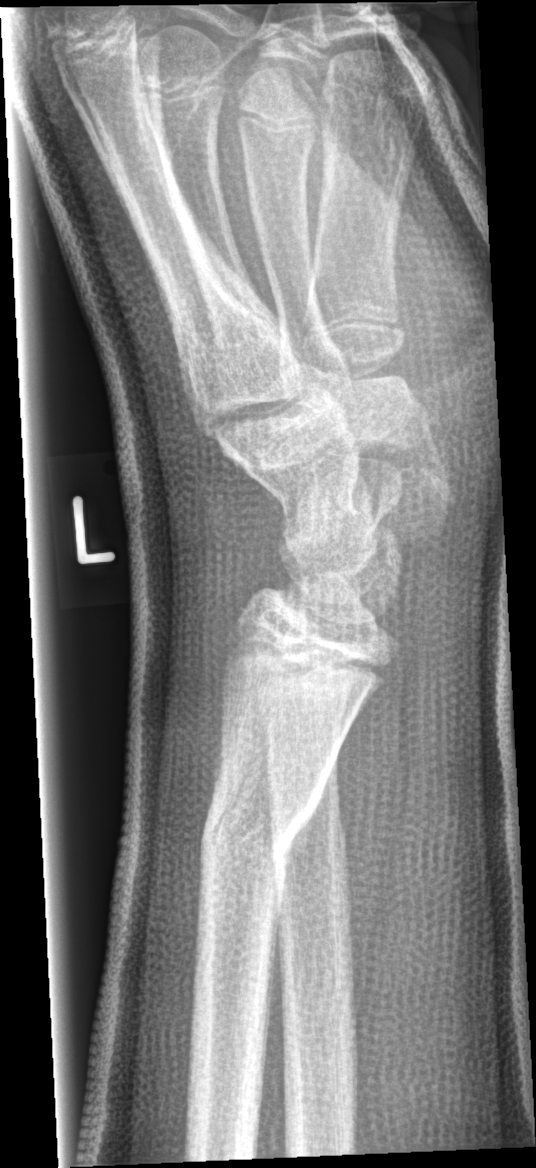
Lateral view | left pediatric wrist radiograph | imaged through cast:
Coordinates are [x1, y1, x2, y2] in image pixels. One bone fracture at bbox(194, 765, 321, 895).